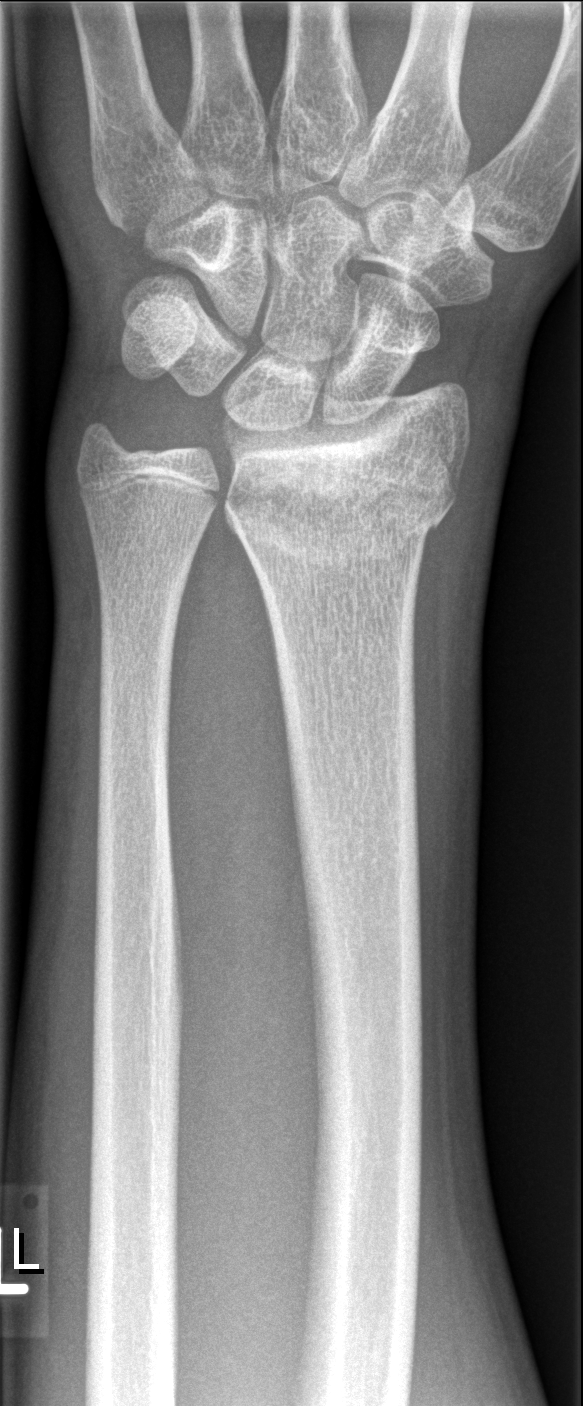 L wrist radiograph; pediatric patient (boy, age 16.7).
{
  "_coords": "bounding boxes in image-pixel xyxy",
  "fracture": "210,448,462,567",
  "ao": "23r-M/3.1; 23u-E/7"
}